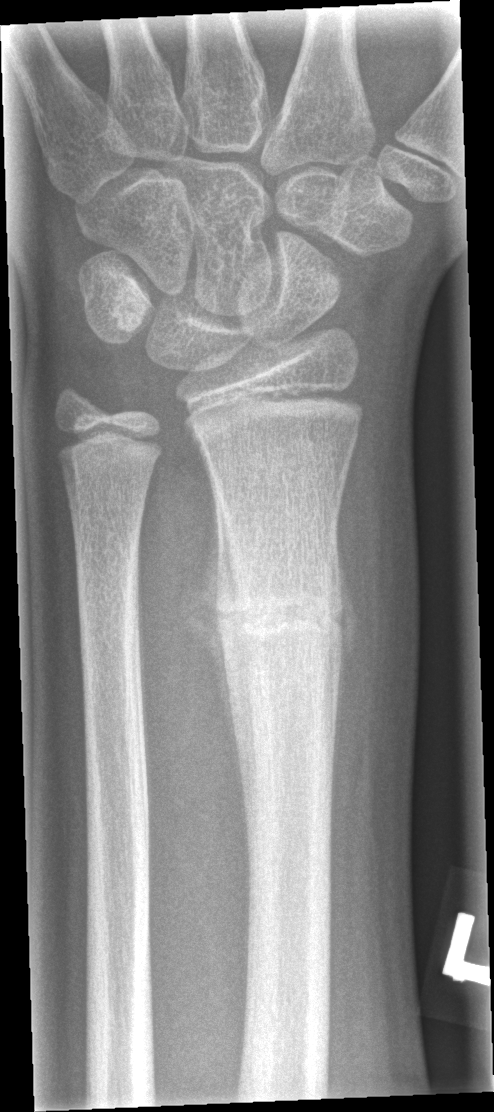
Left wrist radiograph; PA/AP; age 11.4 y, male
Bone fracture = 211 583 343 652
Periosteal new bone = 182 476 250 790 | 327 510 349 778